PA/AP view | R wrist plain film | follow-up study:

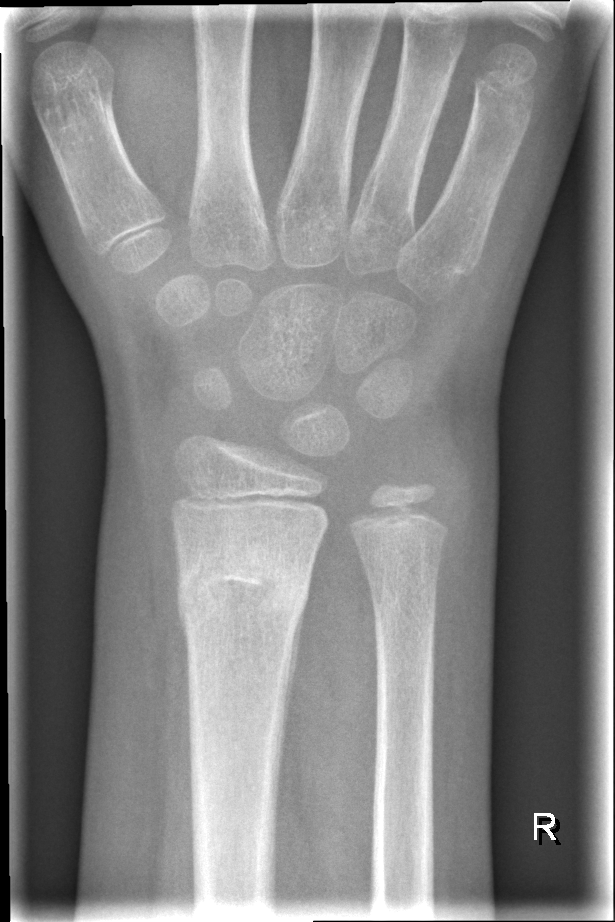
- AO code 23r-M/2.1.
- One periosteal new bone at bbox(283, 610, 301, 756).
- Decreased bone density (osteopenia).
- Fx — bbox(171, 556, 314, 631).